Lt plain radiograph of the wrist | lat view | pediatric patient (female, age 8.6) | initial study | acquired on Siemens | 459 by 892 pixels
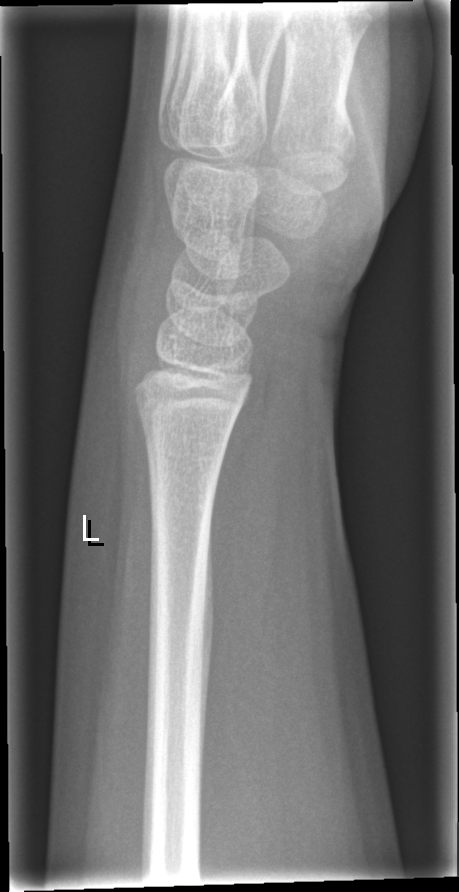
Fracture = none labeled